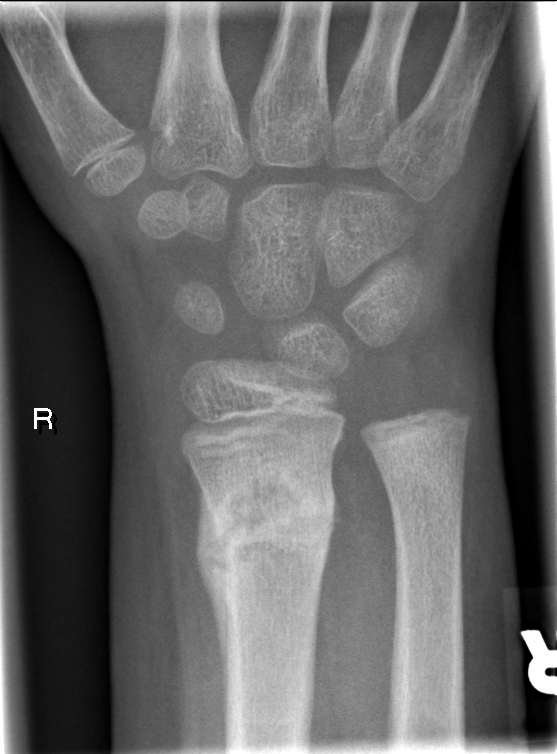

Rt wrist XR | posteroanterior projection | pediatric patient (boy, age 8.3) | acquired on Siemens | image 80.2 mm wide.
(bounding boxes in image-pixel xyxy)
AO classification: 23r-M/3.1
periosteal new bone: 1 @ 200,496,229,704
bone fracture: 199,470,334,599
osteopenia: present